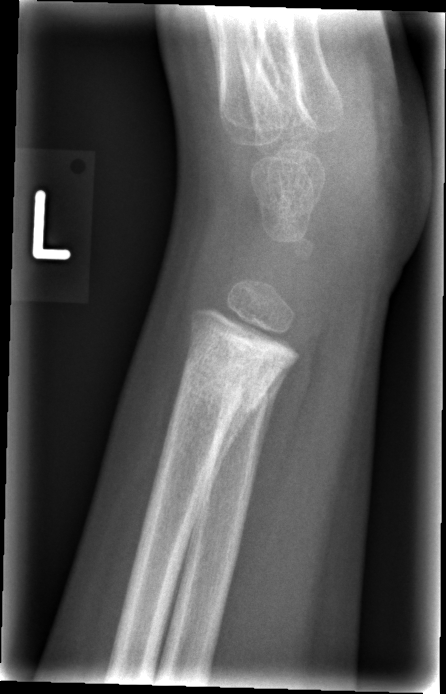
Left wrist plain film, lat, pediatric patient (male, age 3.3) —
{"osteopenia": "present", "fracture": "1 @ bbox(181, 348, 272, 416)", "periostealreaction": "1 @ bbox(176, 370, 284, 570)"}